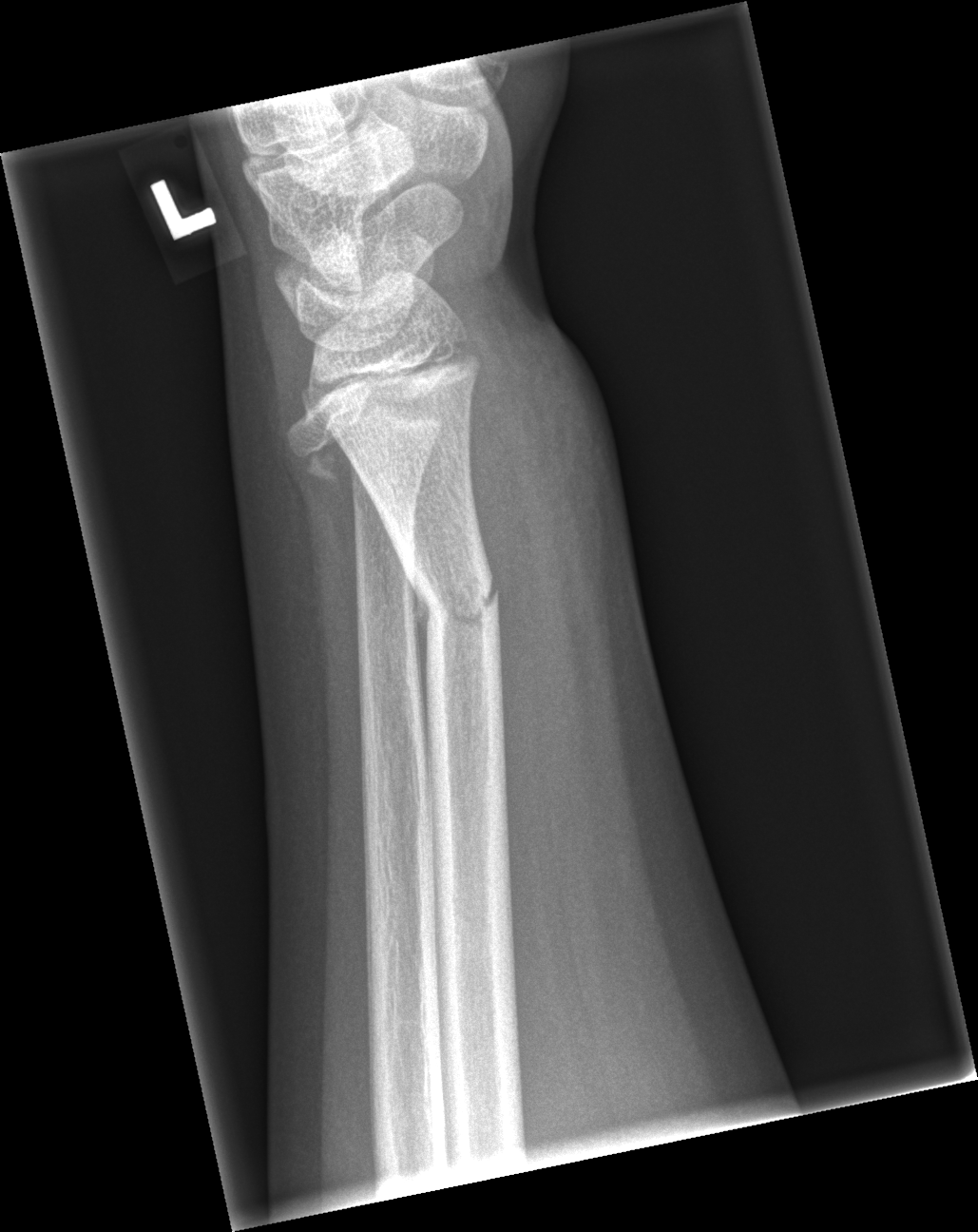

Lat, left wrist pediatric wrist radiograph, boy, 13 yo, index exam, 978x1232 —
Two fractures at [281, 392, 446, 489] [403, 551, 507, 638]. AO/OTA classification: 23r-M/3.1; 23u-E/2.1. Soft-tissue finding: [459, 296, 608, 839].